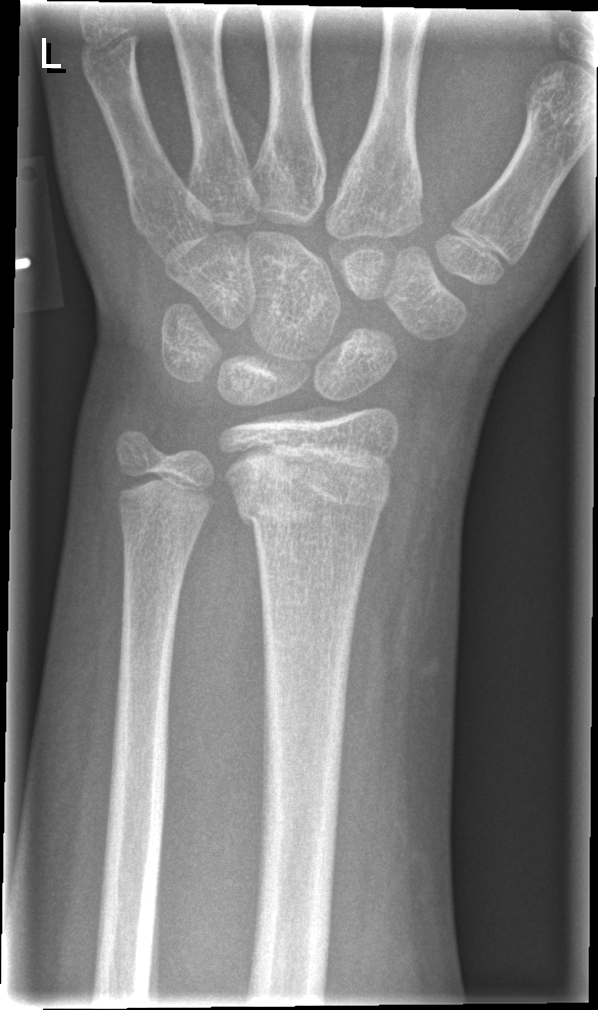

Left wrist plain radiograph of the wrist · PA/AP · 10.1-year-old boy · image width 86.1 mm
- Pixel coordinates, top-left origin, xyxy.
- AO/OTA classification: 23r-E/2.1.
- Bone fracture: [x1=226, y1=463, x2=392, y2=538].